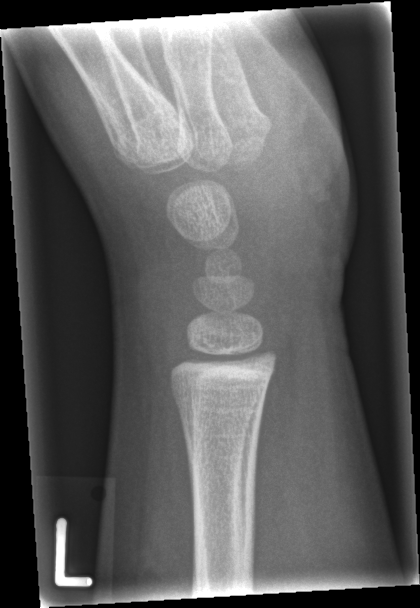
Left wrist XR, lateral view, age 5 y, male, index exam, image size 420x608.
bone fracture: none labeled